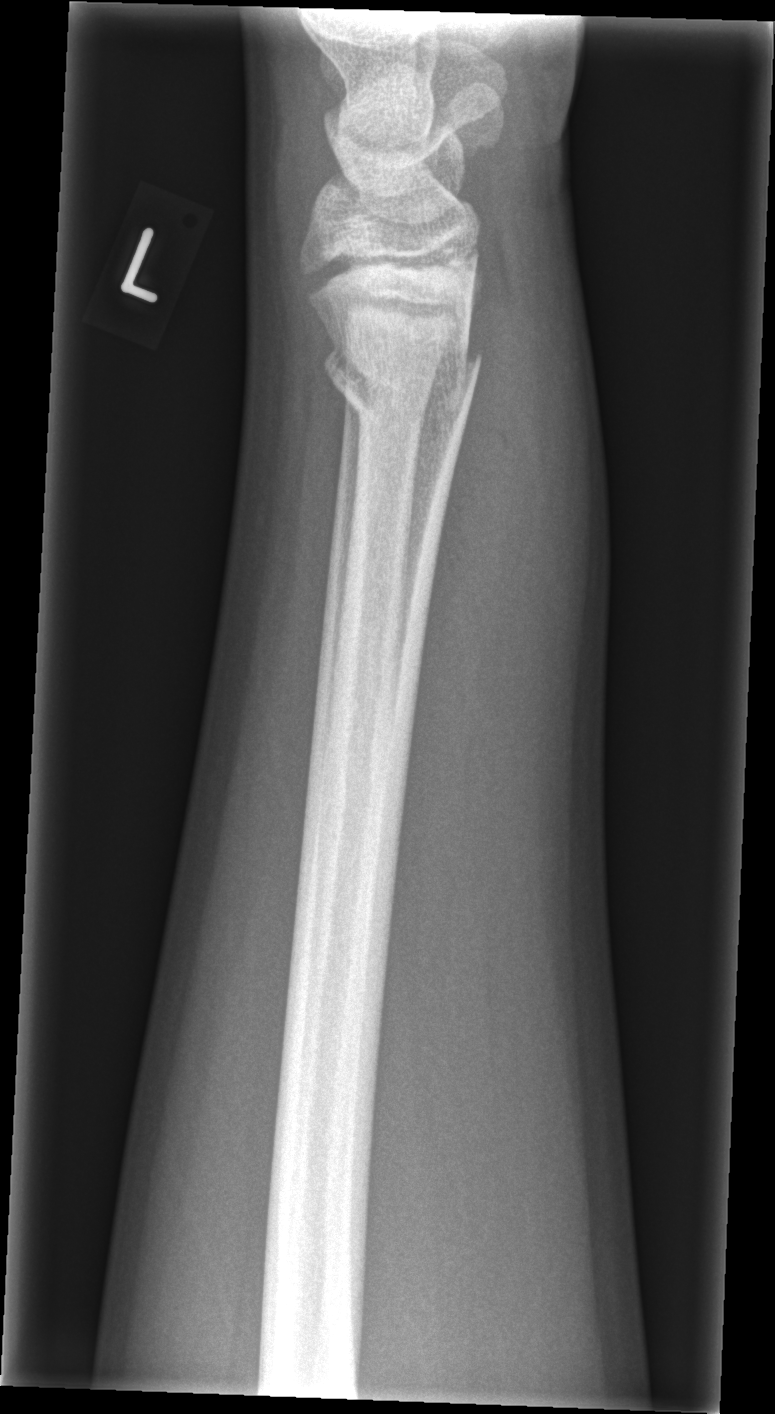 L wrist X-ray, lateral, 775 x 1414 px —
Findings: (coordinates are [x1, y1, x2, y2] in image pixels) Fracture identified at 318,325,488,425. Positive pronator fat-pad sign — 405,265,527,794.